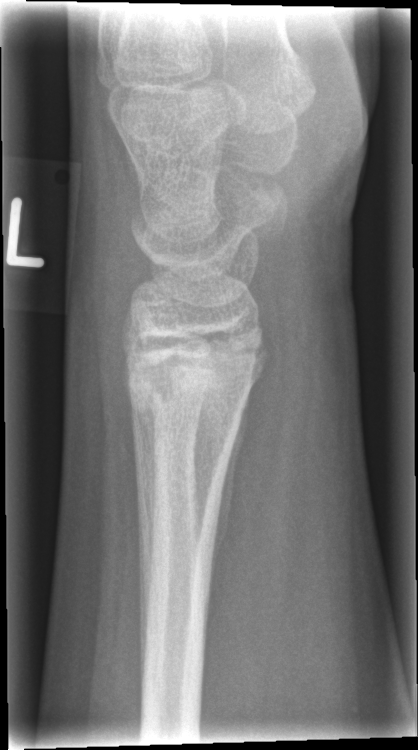
Lateral, L plain radiograph of the wrist, 60.2 mm image width.
fracture: 1 @ (left=122, top=349, right=269, bottom=434)
osteopenia: present
periostealreaction: (left=210, top=387, right=250, bottom=600)